AP view, right plain radiograph of the wrist, 7.4-year-old female, image width 67.7 mm, 470x926 — 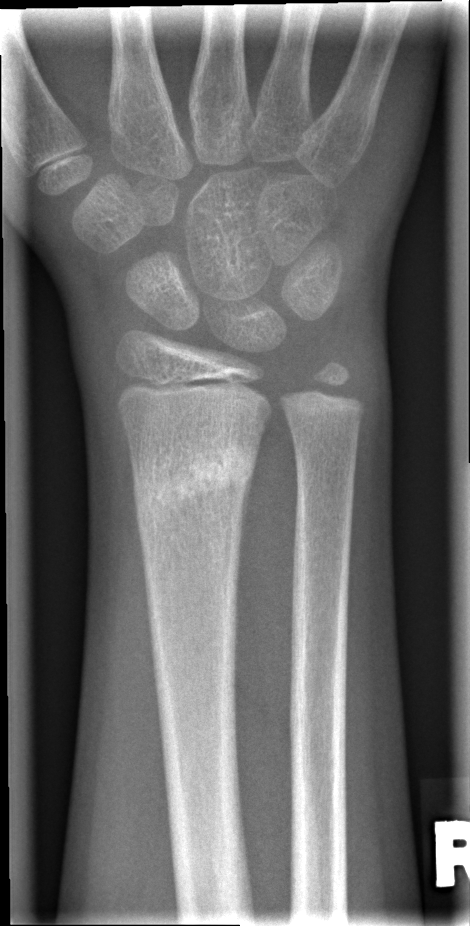

{"fracture": "128,440,260,537", "osteopenia": "present", "ao": "23r-M/2.1"}